Lat · Rt plain radiograph of the wrist · 11.3-year-old female · subsequent exam · acquired on Siemens · 674x1262:

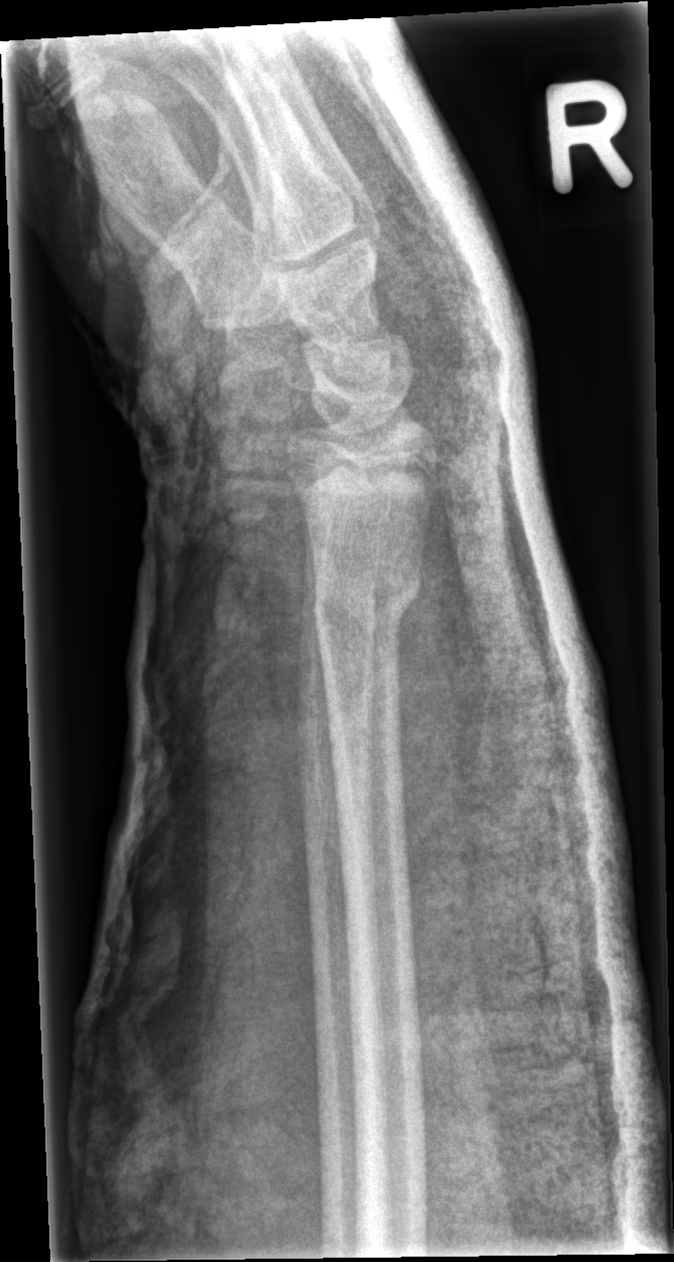 Fx identified at bbox(307, 558, 426, 639).